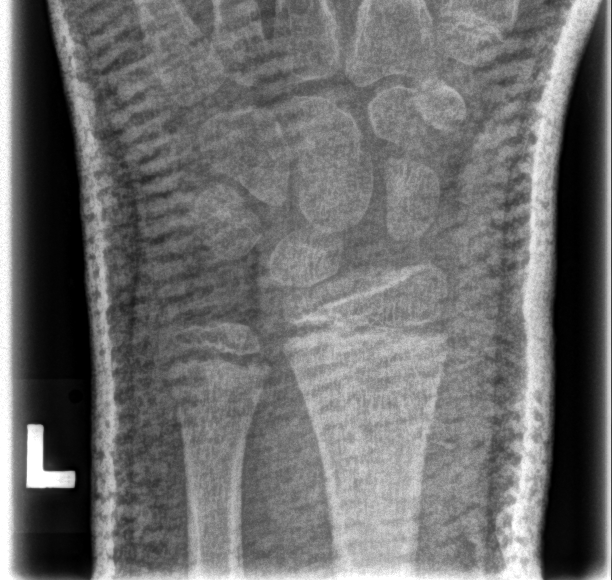

Left wrist X-ray, PA view, age 10.8 y, boy, imaged through cast.
Q: Is there a fracture?
A: Fx present but not clearly seen in this view
Q: AO code?
A: AO code 23r-M/2.1